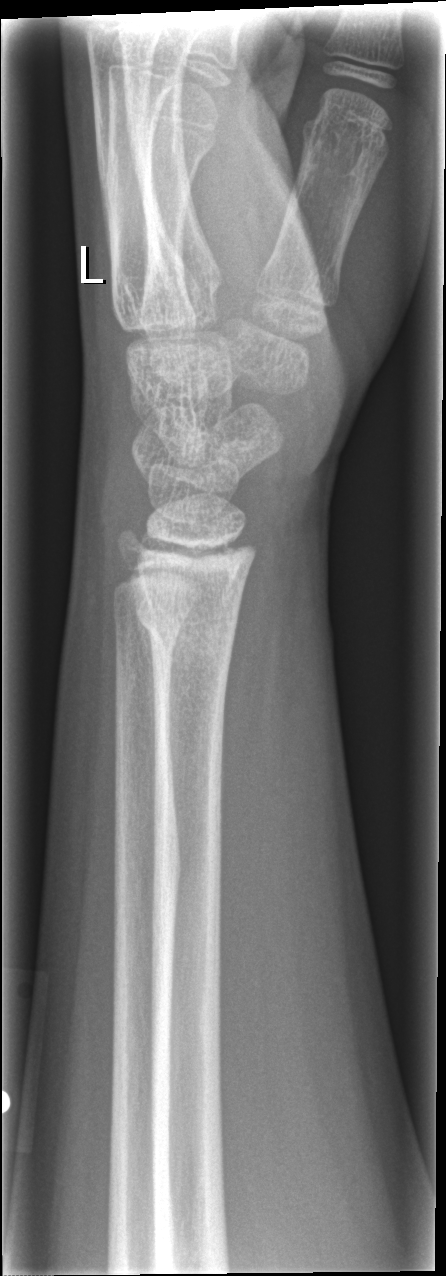 Left wrist plain film | lat view | female, 8.7 yo | 446x1276
• Bounding boxes in image-pixel xyxy.
• Fx identified at (132, 589, 244, 656).
• Periosteal thickening: (134, 597, 155, 775).